Lt wrist XR · lat view · image size 652x1164:
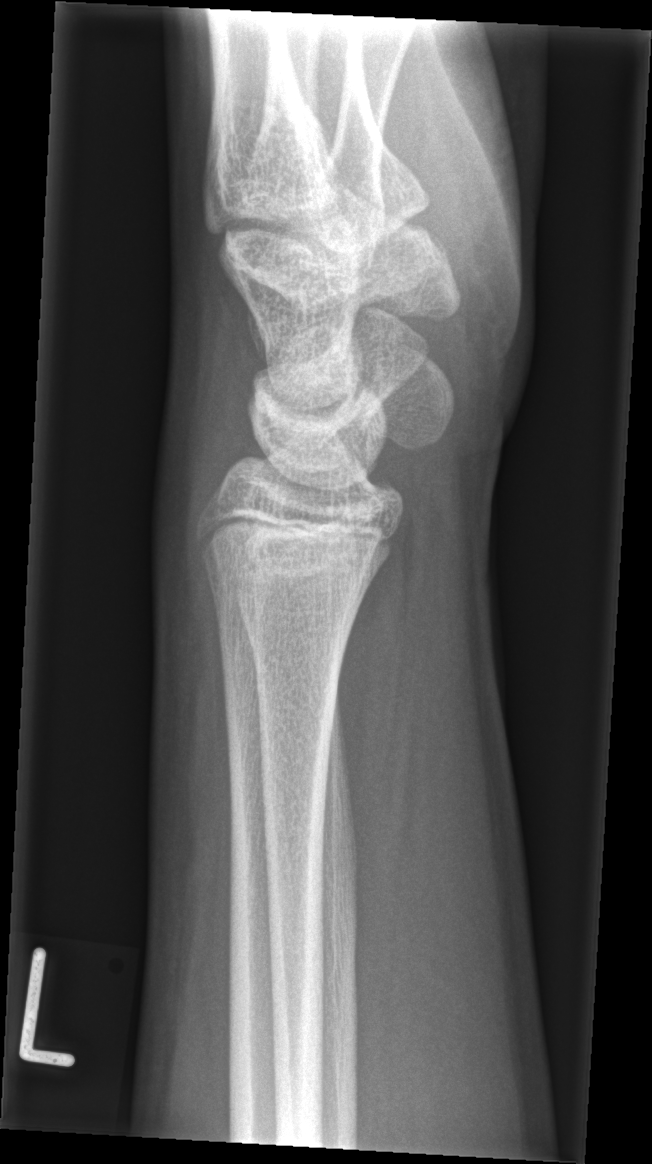
FINDINGS — No Fx annotated.